Lat; left wrist X-ray; female, 5.7 yo; acquired on Siemens

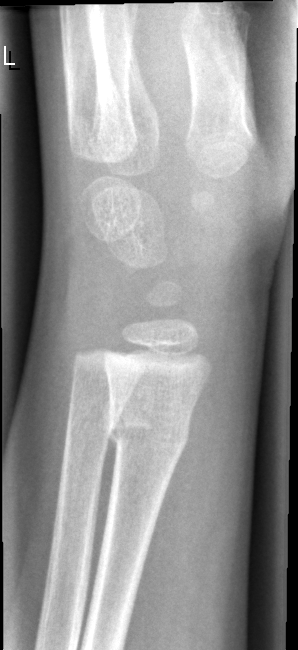 Fx: [x1=101, y1=404, x2=194, y2=464]